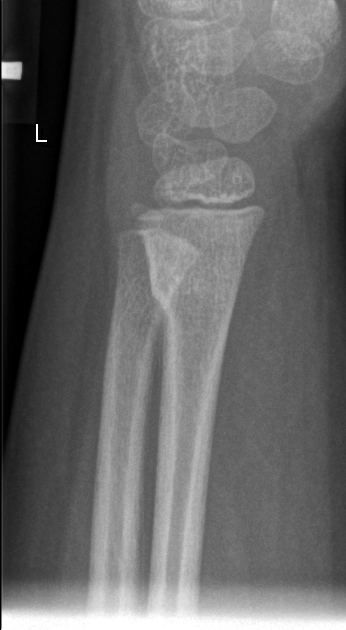

Lateral view, left pediatric wrist radiograph, pediatric patient (female, age 6.9), detector: Siemens, image size 346x630
fracture: 1 @ <148,267>-<240,327>